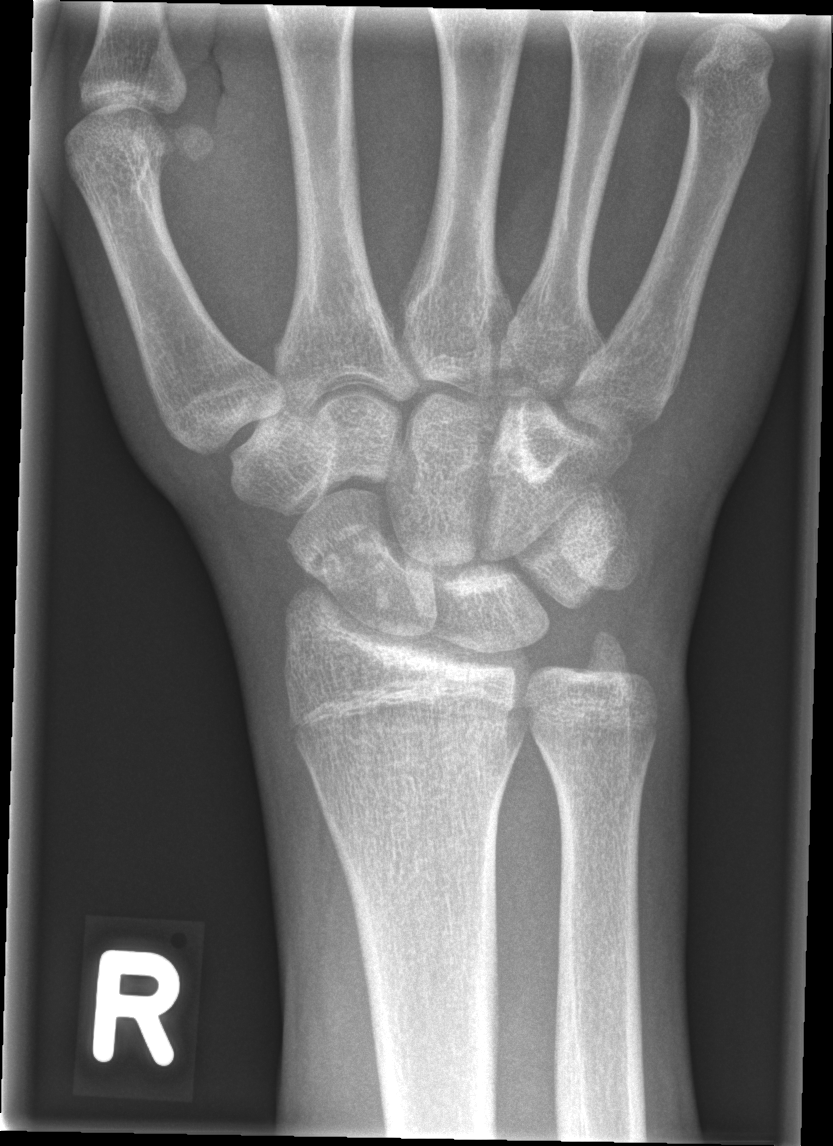 Posteroanterior view, right wrist plain film.
FINDINGS: (bounding boxes in image-pixel xyxy) Fx identified at (left=301, top=516, right=395, bottom=590).